Lat, right wrist X-ray, subsequent exam, image width 72.0 mm.

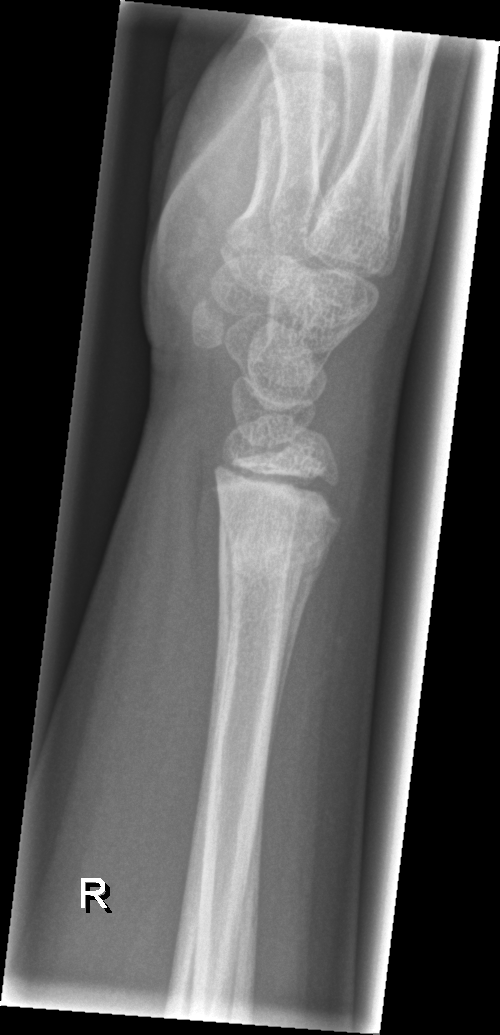   ao: 23r-M/2.1
  fracture: 1 @ bbox(208, 470, 340, 586)